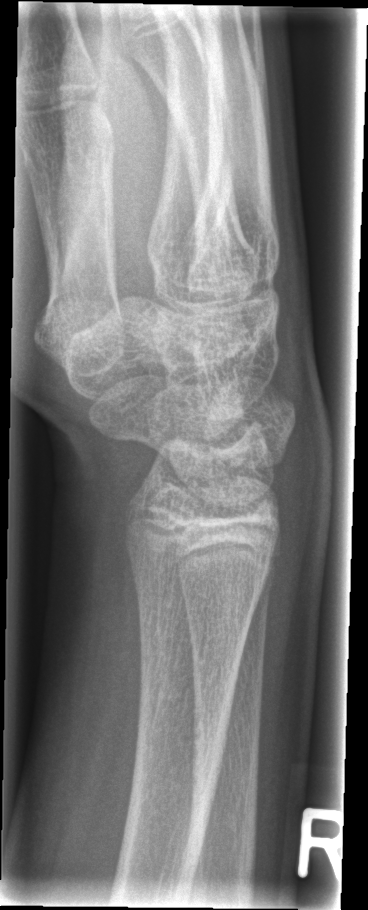

Lat view | R plain radiograph of the wrist | 13.5y F.
No fracture labeled.